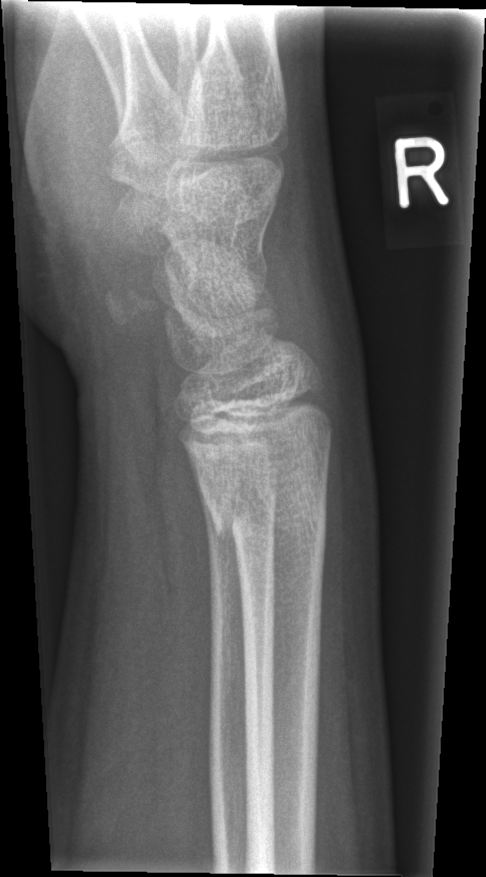

R pediatric wrist radiograph, lateral, boy, 11.9 yo, initial study, image width 70.0 mm.
Bone fracture: 209 489 329 554
AO code: 23r-M/2.1